Right wrist XR; lateral view; boy, 5.1 yo 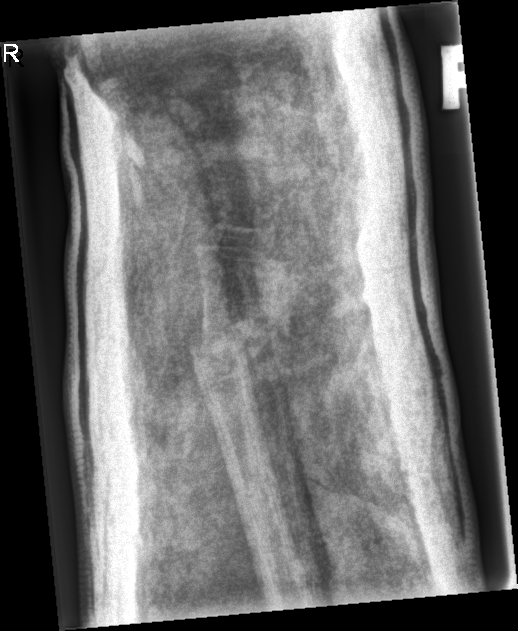 Coordinates are [x1, y1, x2, y2] in image pixels. One Fx at 184 318 272 375. Fracture classified AO/OTA 23-M/3.1.